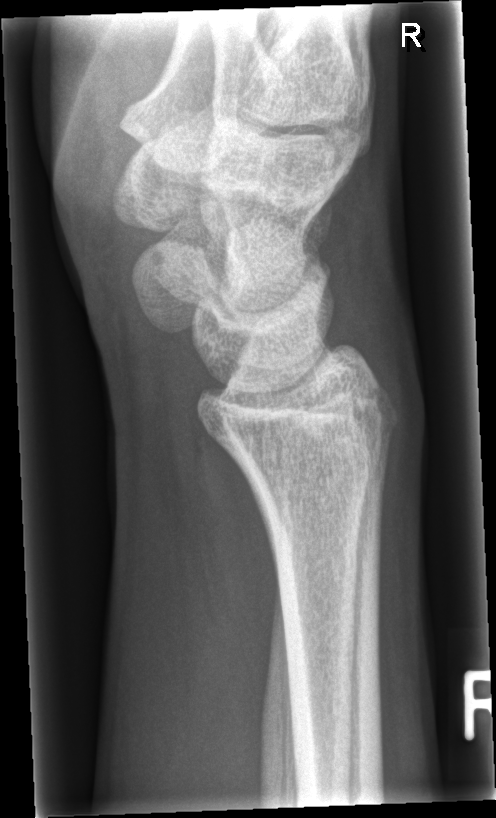

R pediatric wrist radiograph, lateral view, pediatric patient (male, age 18.3), findings marked uncertain by the reading radiologist, detector: Siemens, 496 x 818 px:
Fx = none labeled